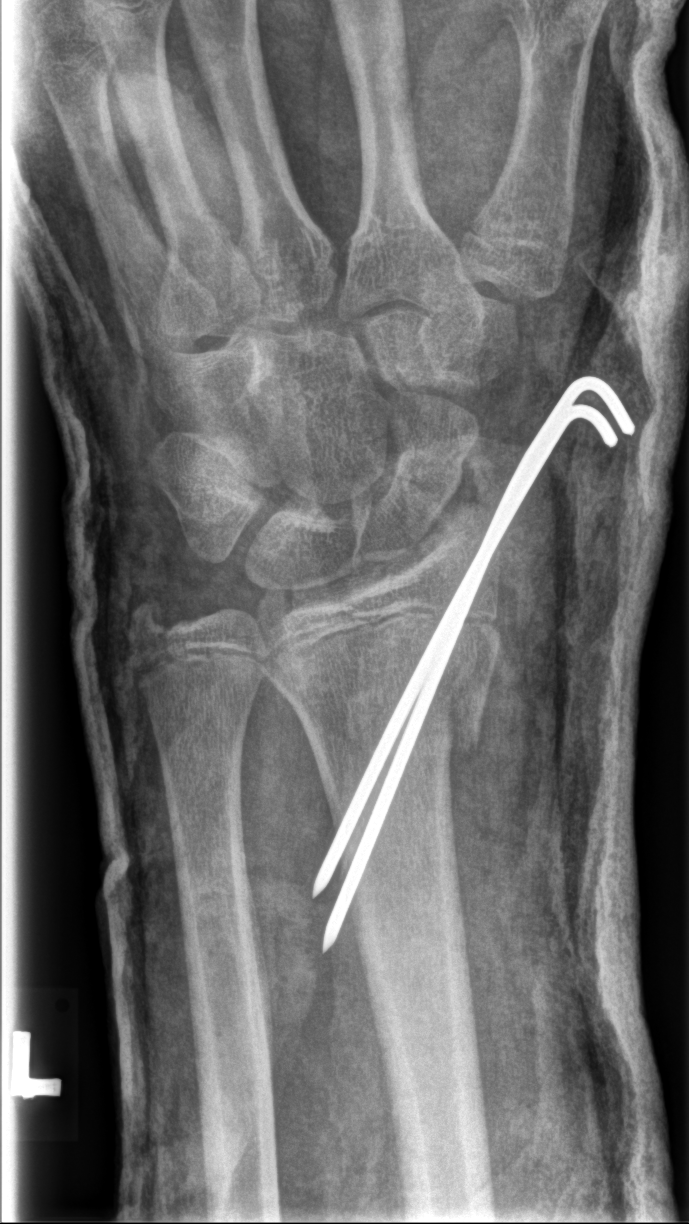 Left wrist plain film | PA/AP view | 16.2y M | in cast
  fracture: [x1=279, y1=636, x2=497, y2=773]
  metal: 1 @ [x1=309, y1=365, x2=645, y2=960]
  ao: 23r-M/3.1